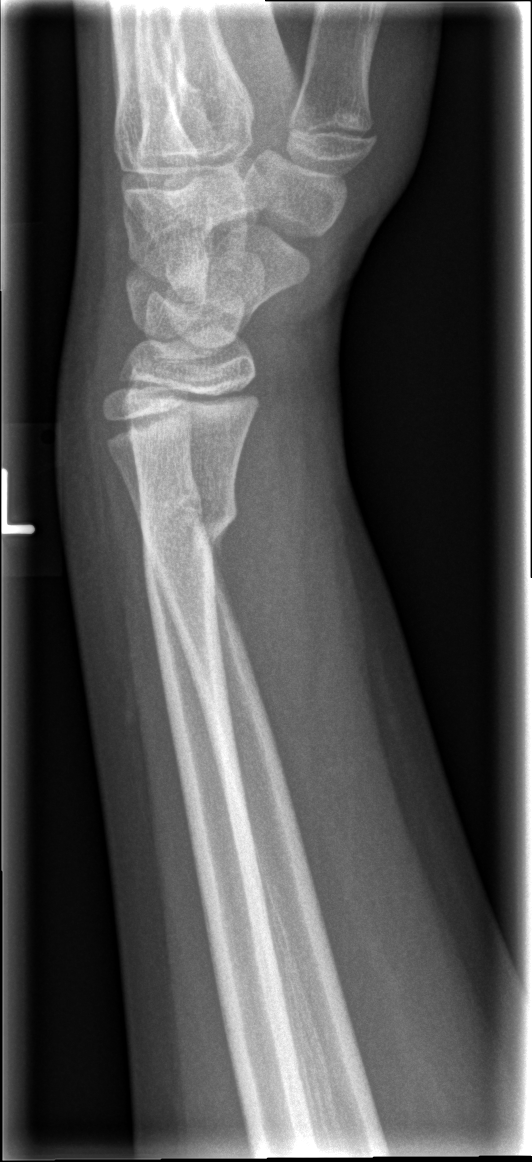

Lateral | left wrist XR | 11.2-year-old female.
Bone fracture — [137, 478, 240, 572].
Pronator sign: [213, 391, 296, 755].